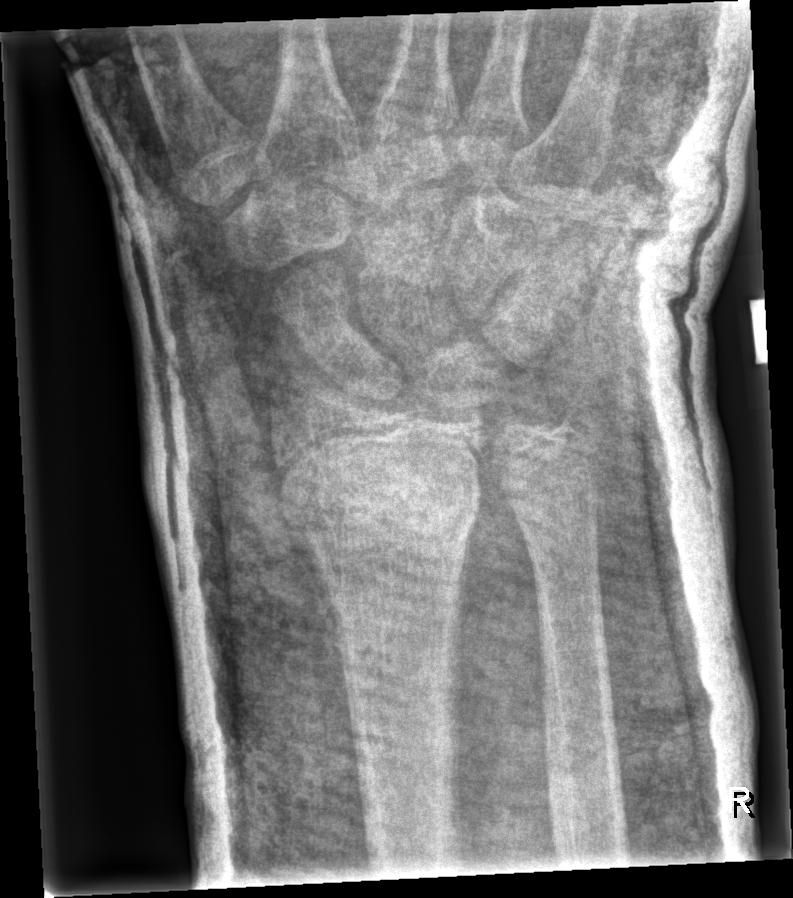
PA/AP, R pediatric wrist radiograph, subsequent exam, cast in situ.
Findings: Fracture — bbox(282, 466, 487, 566). AO/OTA classification: 23r-M/3.1.